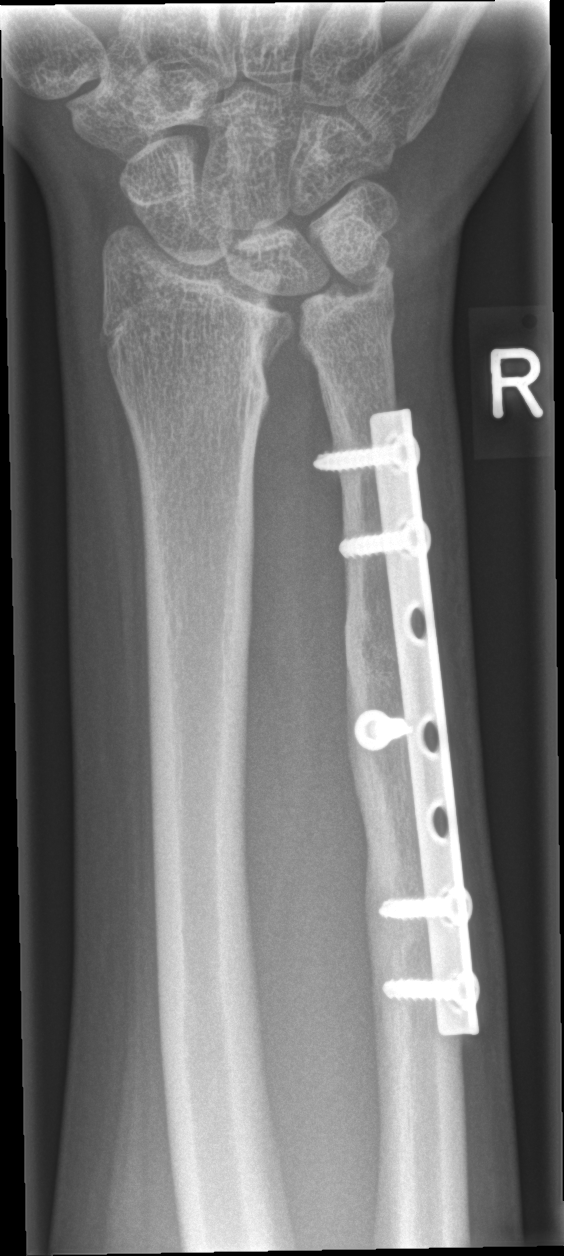

AP; R wrist XR; age 14.3 y, girl; follow-up study; image size 564x1256.
FINDINGS: No Fx annotated. Osseous anomaly identified at [250, 240, 407, 414]. Metallic hardware — [309, 405, 484, 1040].